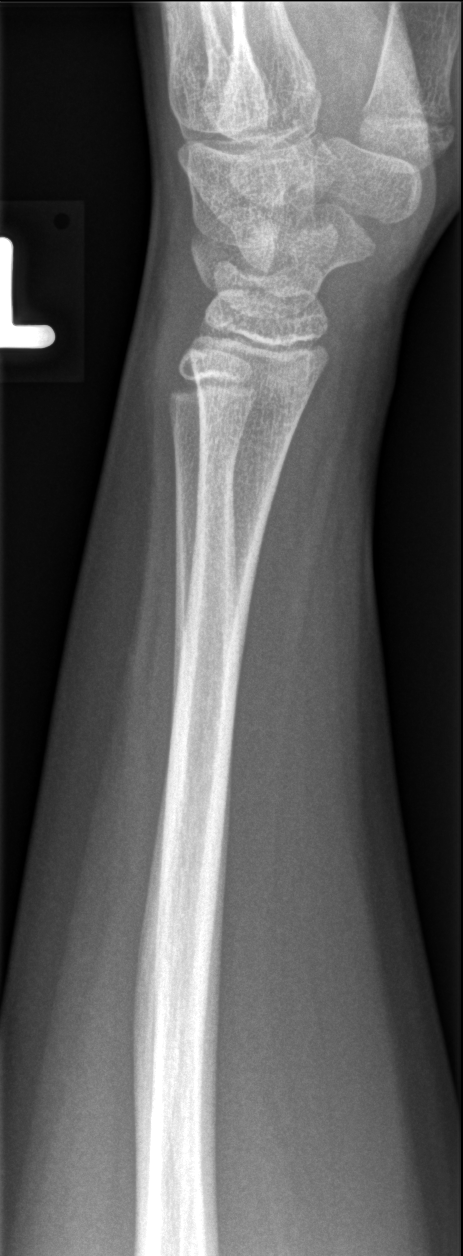 Lt pediatric wrist radiograph | lateral | 11.2-year-old female | image 66.7 mm wide | 463 x 1256 px
{
  "fracture": "none labeled"
}